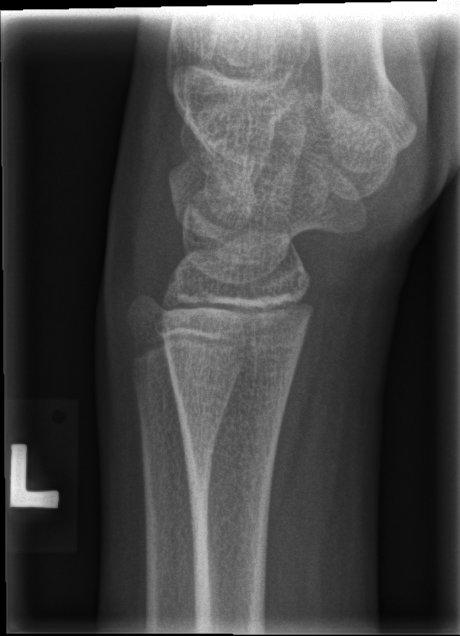 Lateral · left wrist plain film · boy, 13.5 yo · 460 x 636 px:
Q: Locate any fractures.
A: No Fx annotated